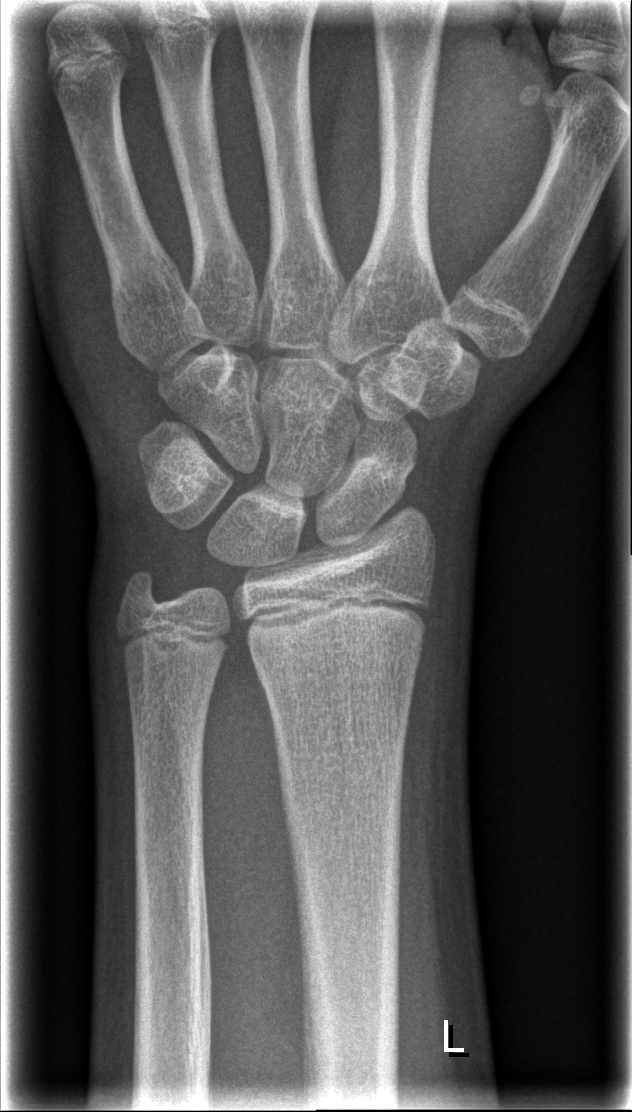 Left plain radiograph of the wrist, AP projection, age 13.2 y, girl, diagnosis uncertain
Q: Locate any fractures.
A: Fx present but not clearly seen in this view